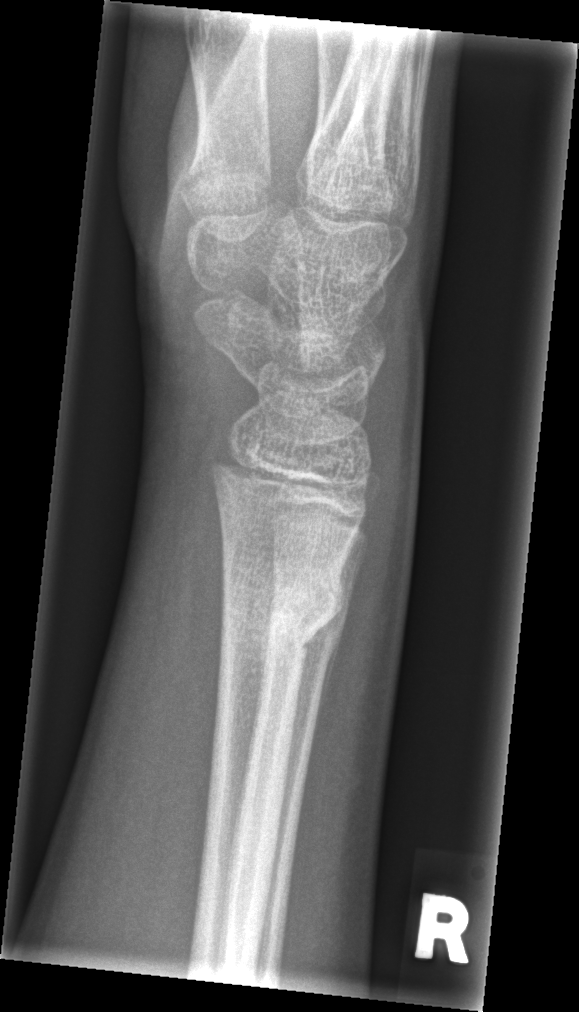
Lat, Rt wrist plain film, boy, 12.2 yo, detector: Siemens, 579 by 1012 pixels:
- Reduced bone mineral density.
- One periosteal reaction at 311 633 342 739.
- One Fx at 214 559 350 661.